Lt wrist plain film | PA view | 14-year-old boy | follow-up | image 82.4 mm wide —

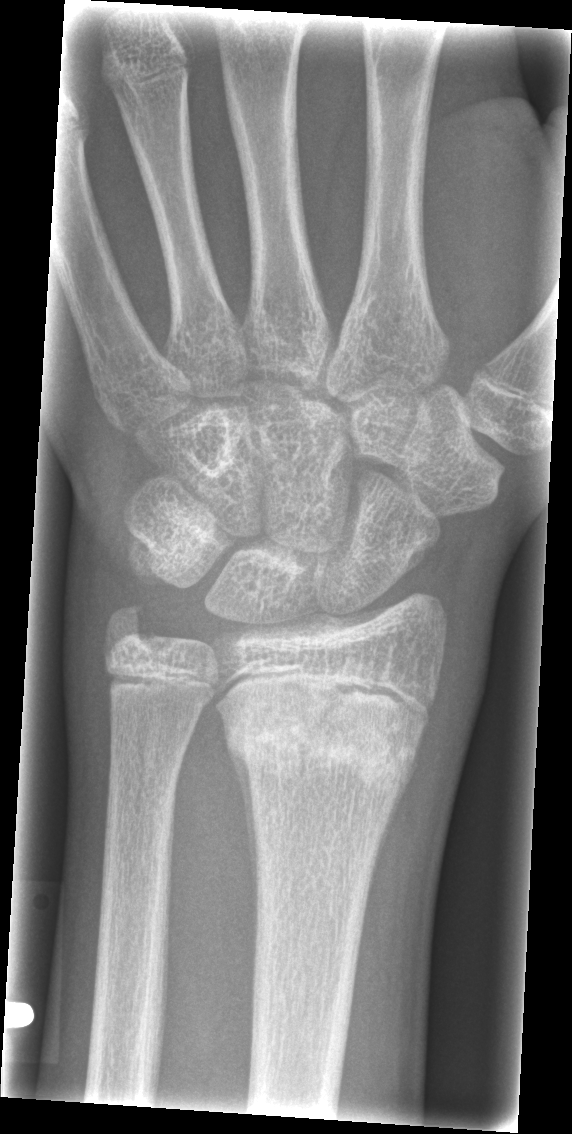
(coordinates are [x1, y1, x2, y2] in image pixels)
Periosteal thickening = (227, 737, 259, 964)
Osteopenia = present
Fracture = (222, 688, 426, 800), (100, 598, 164, 657)
AO/OTA = 23r-M/3.1; 23u-E/7